Lateral projection | L wrist X-ray | subsequent exam | acquired on Siemens. 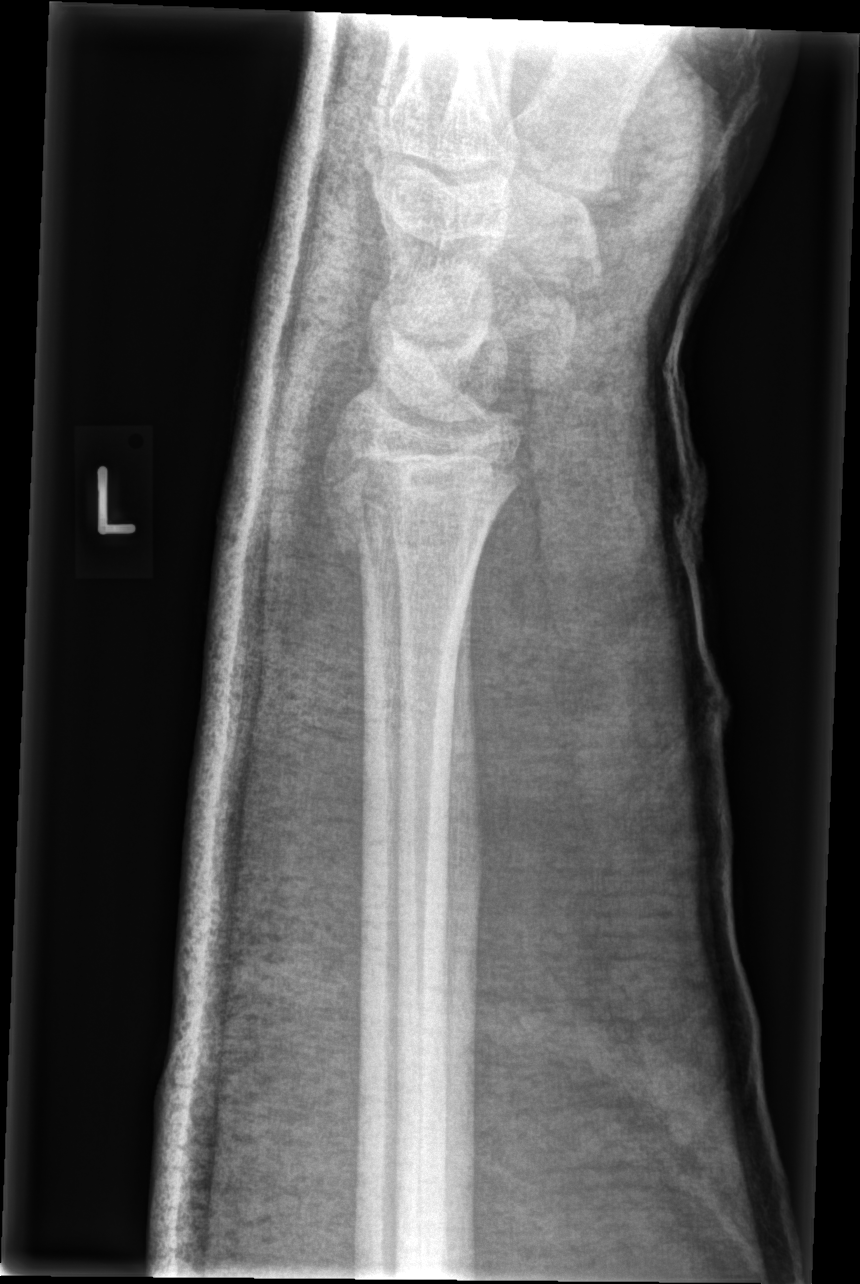
Boxes as x1,y1,x2,y2 (top-left / bottom-right, pixel units). Fx — bbox(326, 460, 515, 566).